Lat projection · R wrist plain film · 9.8-year-old female
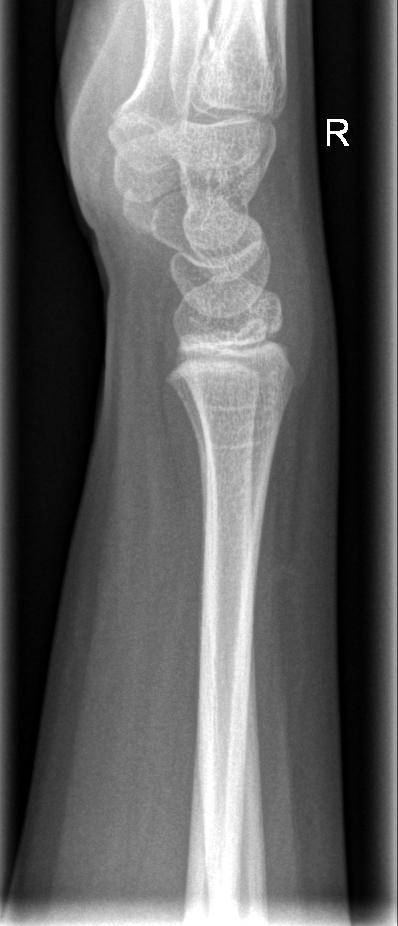

Fx: none labeled